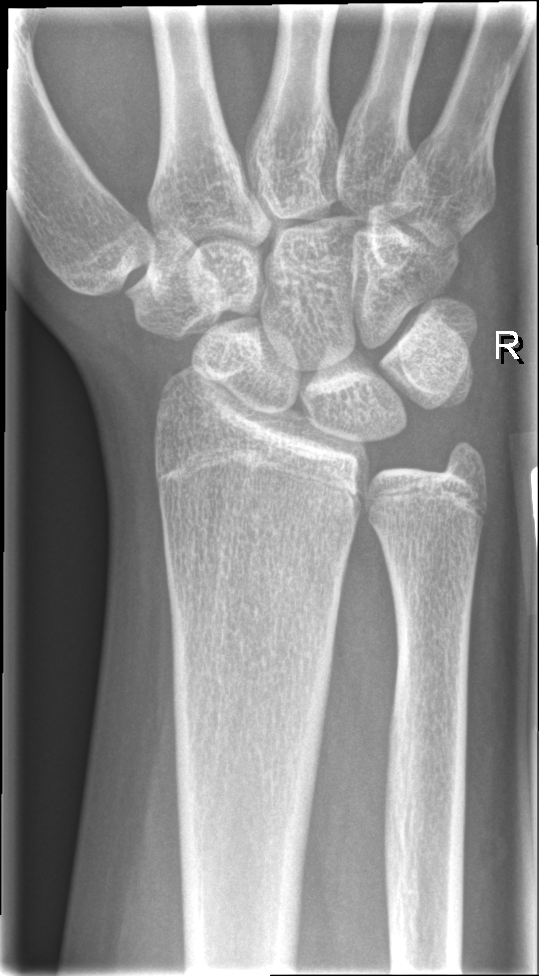 Frontal | R wrist radiograph
Fx: none.